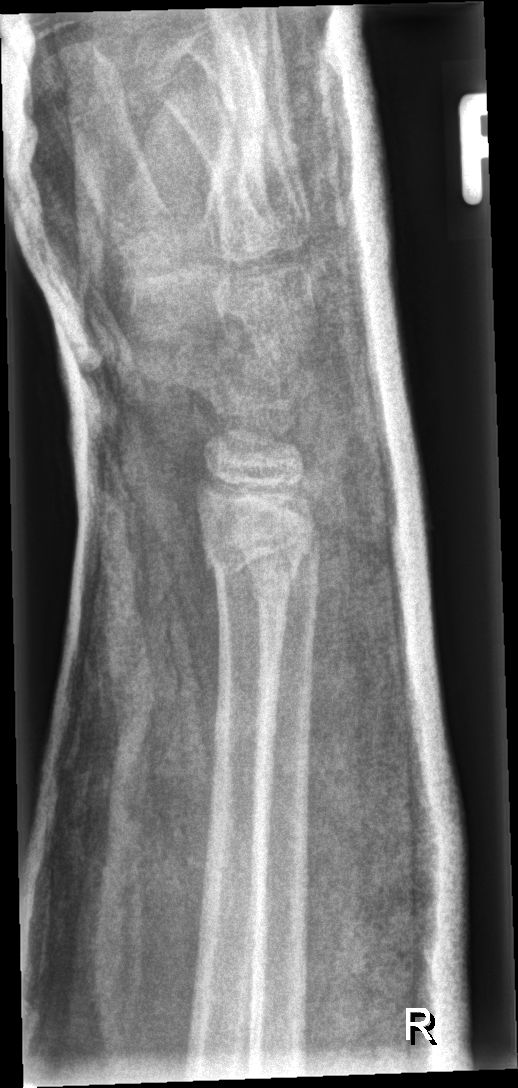
Right wrist XR | lat | 8.5-year-old girl | acquired on Siemens.
One bone fracture at <198,517>-<316,587>.